Right wrist XR, lateral projection. 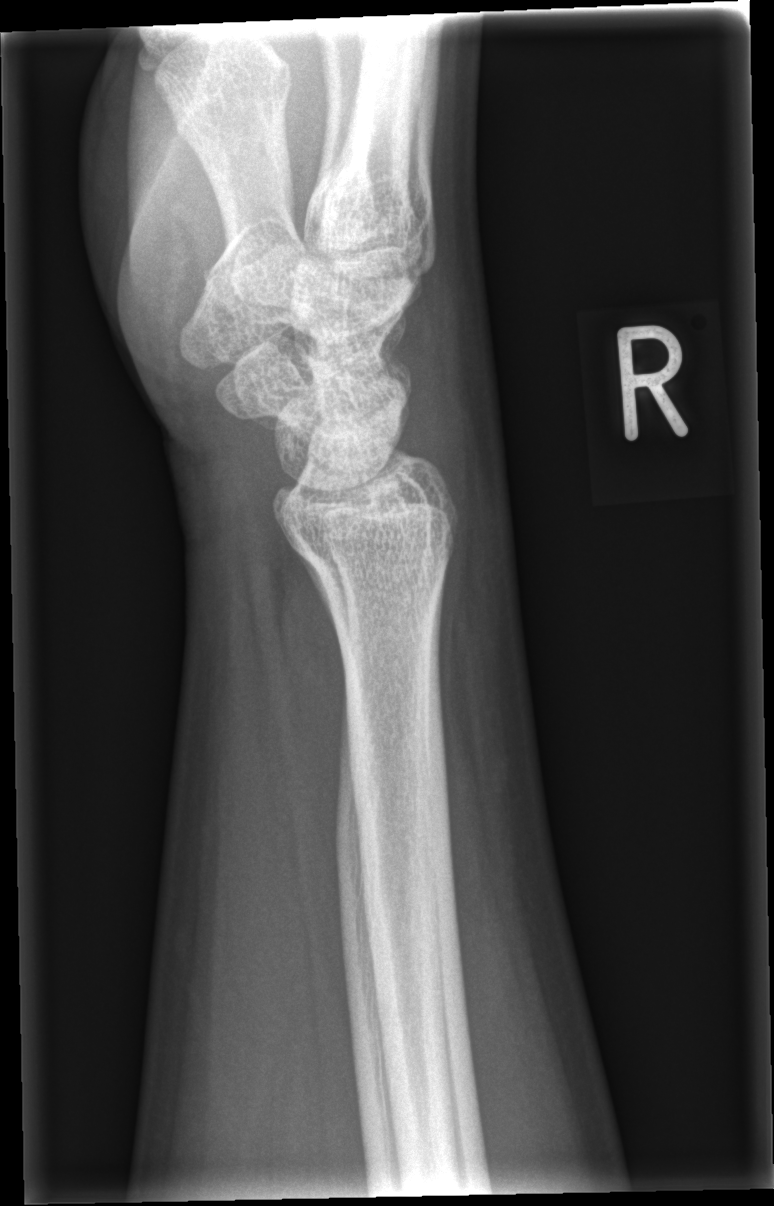

No fracture bounding box.